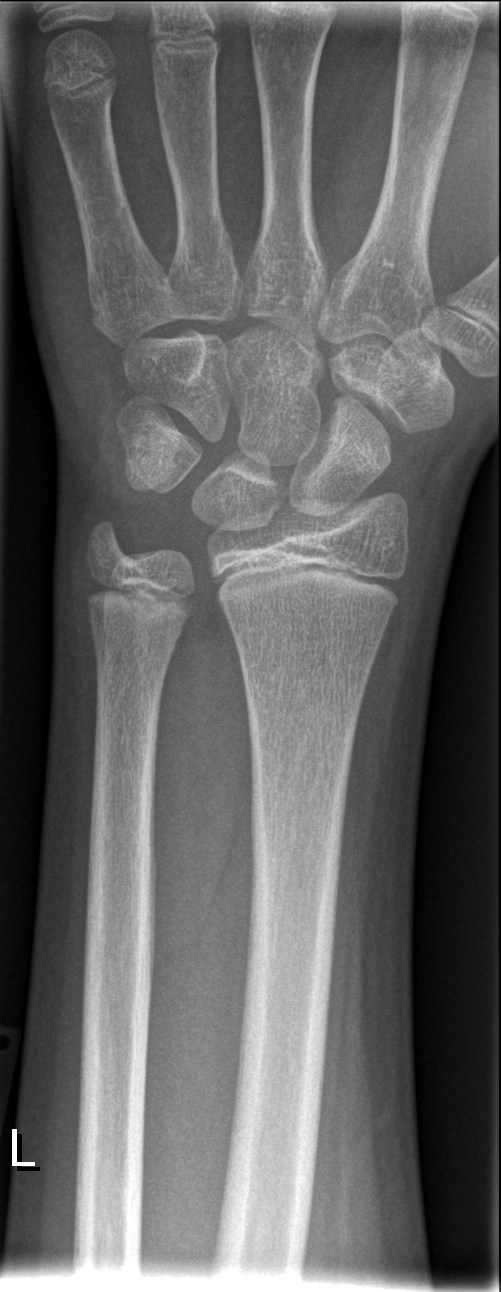
L pediatric wrist radiograph; PA projection; pediatric patient (boy, age 14.1)
No fracture labeled.